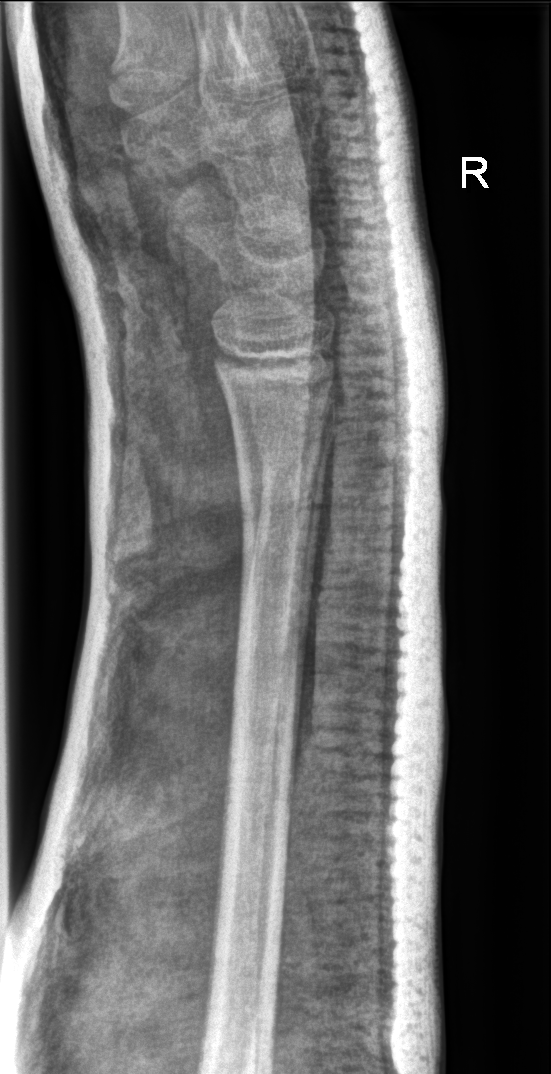 Right wrist plain film; lateral; follow-up study:
(boxes as x1,y1,x2,y2 (top-left / bottom-right, pixel units))
Fracture = 1 @ [x1=256, y1=443, x2=320, y2=493]
AO classification = 23-M/3.1